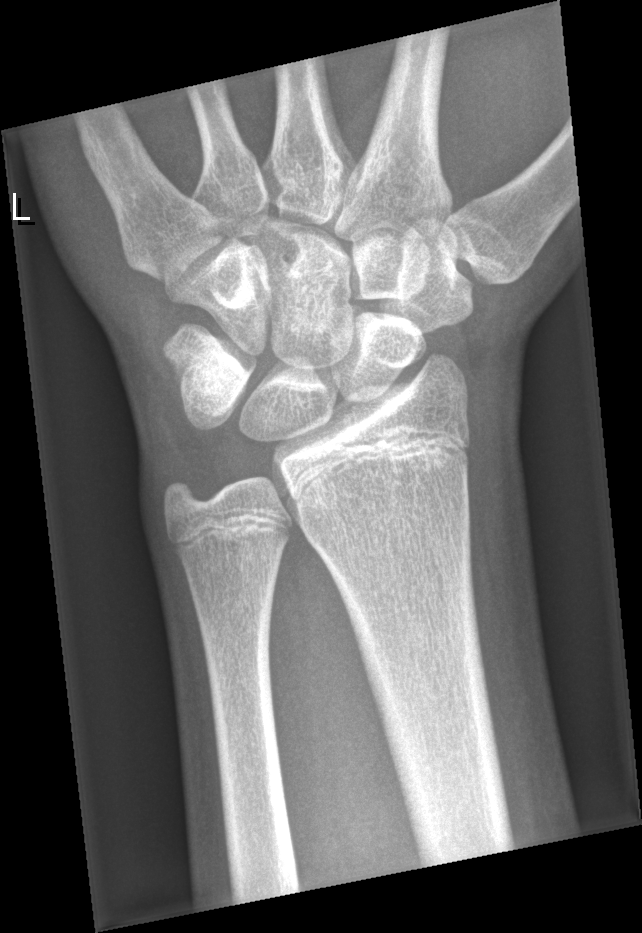

AP projection | L wrist plain film | female, 13.6 yo | 642 x 933 px
Fx: none.